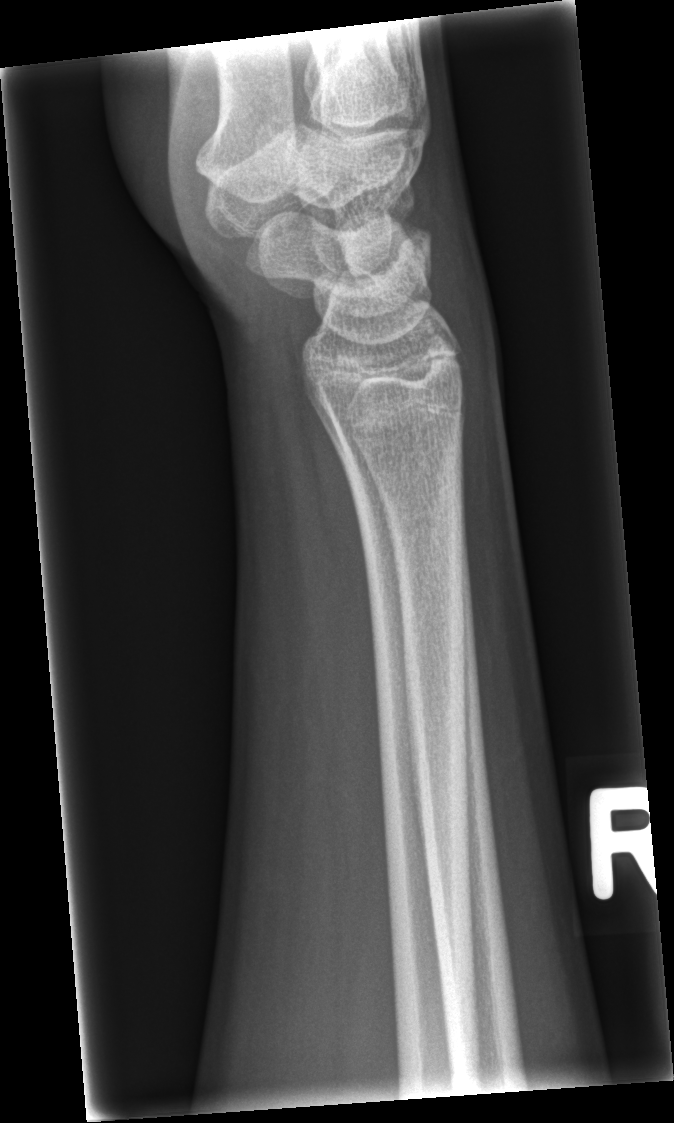
Lat, right wrist plain radiograph of the wrist
- Fracture: none labeled.